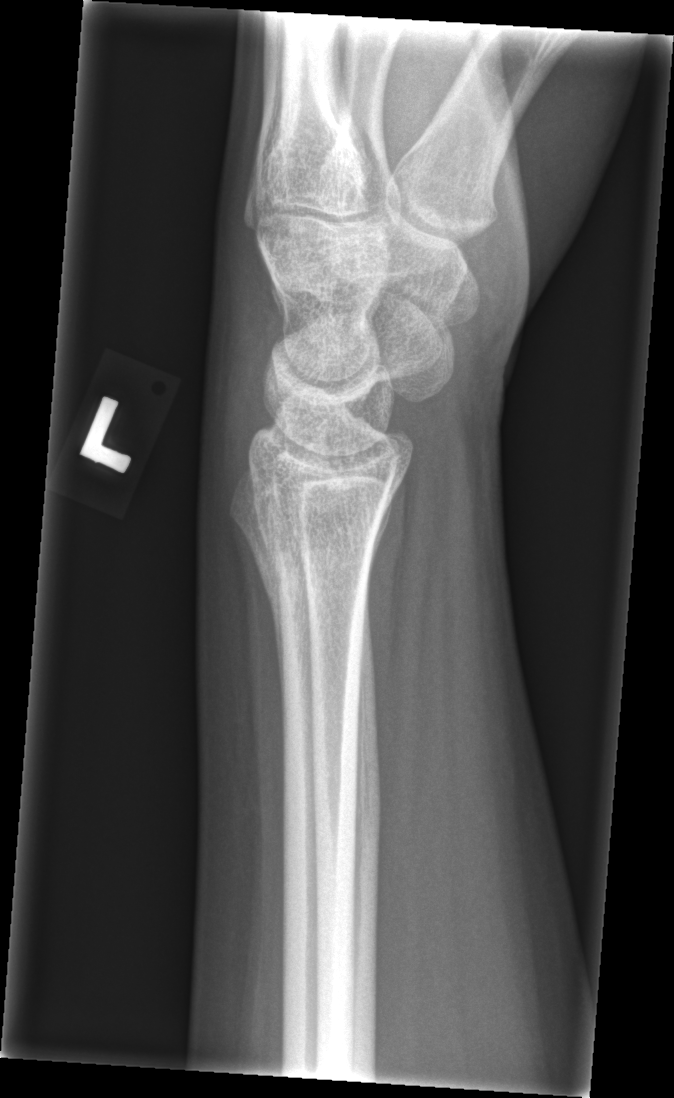 L wrist X-ray, lat projection, female, 17.7 yo, 674x1098.
Bone fracture identified at 248,537,372,613.